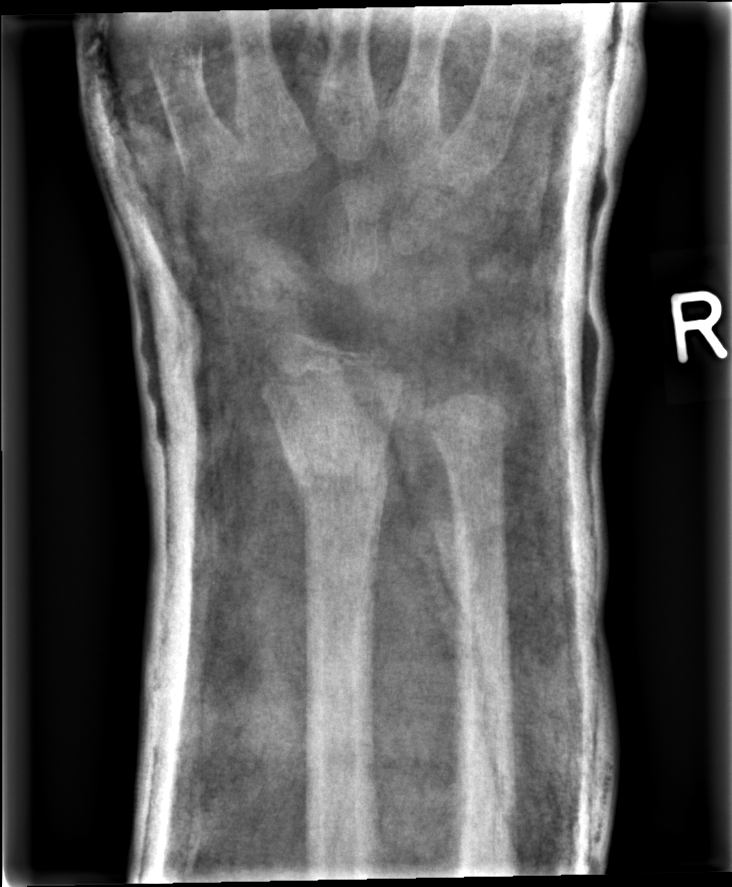

Right wrist XR | posteroanterior view | subsequent exam | imaged through cast | 732 x 887 px —
(pixel coordinates, top-left origin, xyxy)
Q: AO code?
A: AO code 23r-M/3.1
Q: Any fracture seen?
A: Fracture — (273, 411, 402, 505)